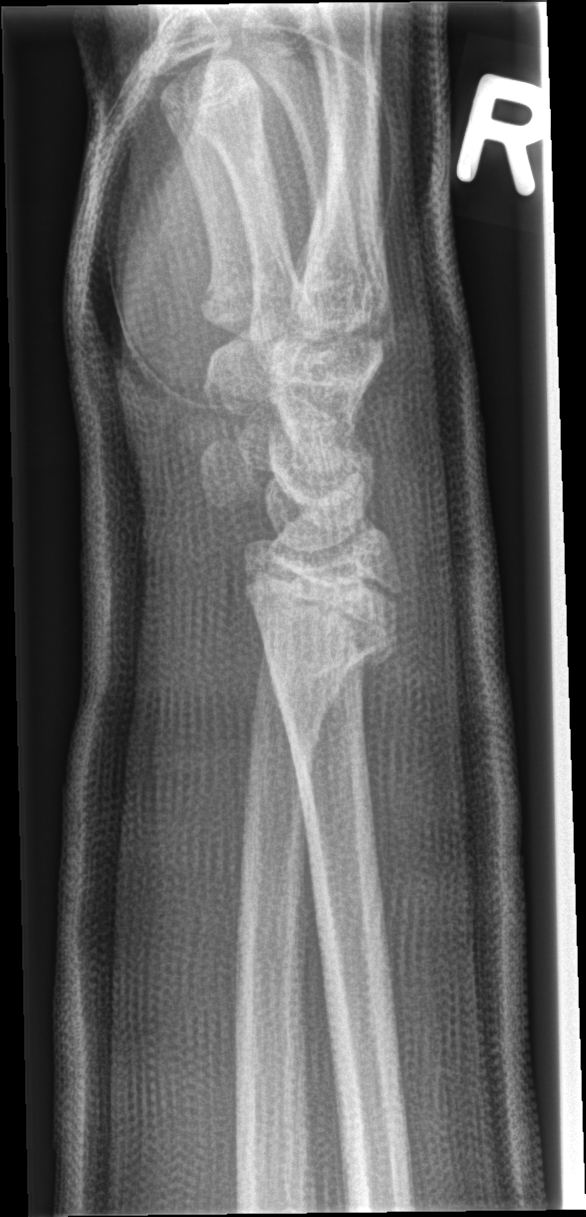

R pediatric wrist radiograph · lateral · follow-up · cast present · Siemens:
- AO code 23r-M/3.1; 23u-M/2.1.
- One Fx at (left=245, top=619, right=402, bottom=705).